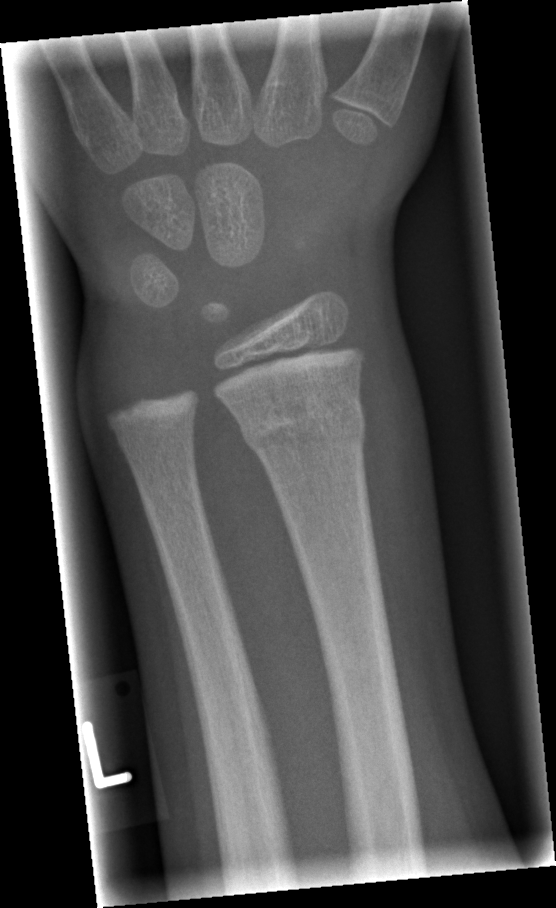 Left wrist radiograph | frontal projection | detector: Siemens
• Pixel coordinates, top-left origin, xyxy.
• Bone fracture identified at [237, 398, 370, 456].